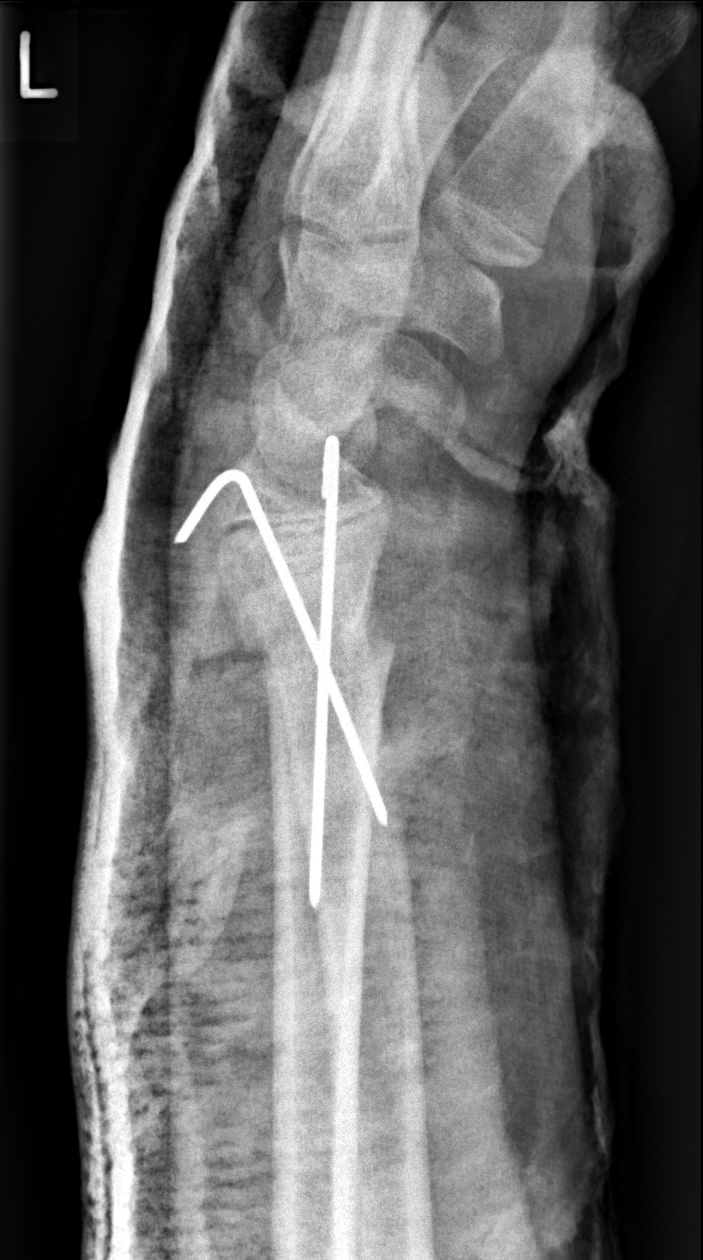
Lat view, Lt wrist X-ray, male, 15.1 yo, cast present, 703 x 1260 px
Metallic hardware: (left=175, top=436, right=385, bottom=909)
AO/OTA: 23r-M/3.1; 23u-M/2.1
Bone fracture: 1 @ (left=230, top=598, right=399, bottom=679)